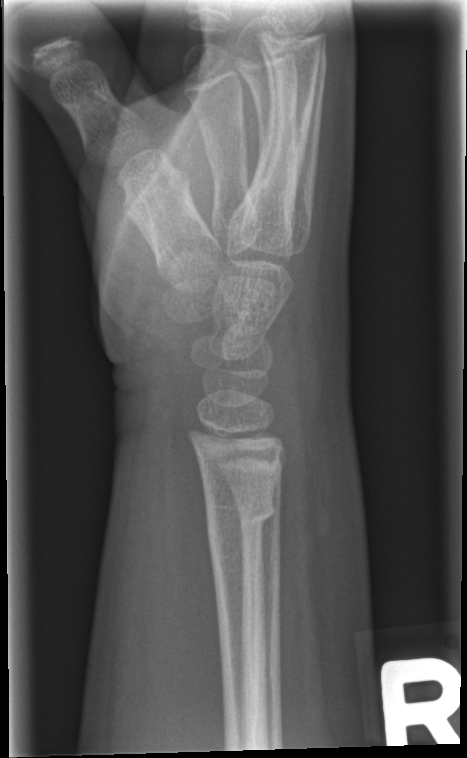 Lateral | right plain radiograph of the wrist | age 5.8 y, girl | initial study | 467x758 —
Q: What is the AO/OTA classification?
A: Fracture classified AO/OTA 23r-M/2.1
Q: Is there a fracture?
A: Bone fracture: <201,490>-<278,536>